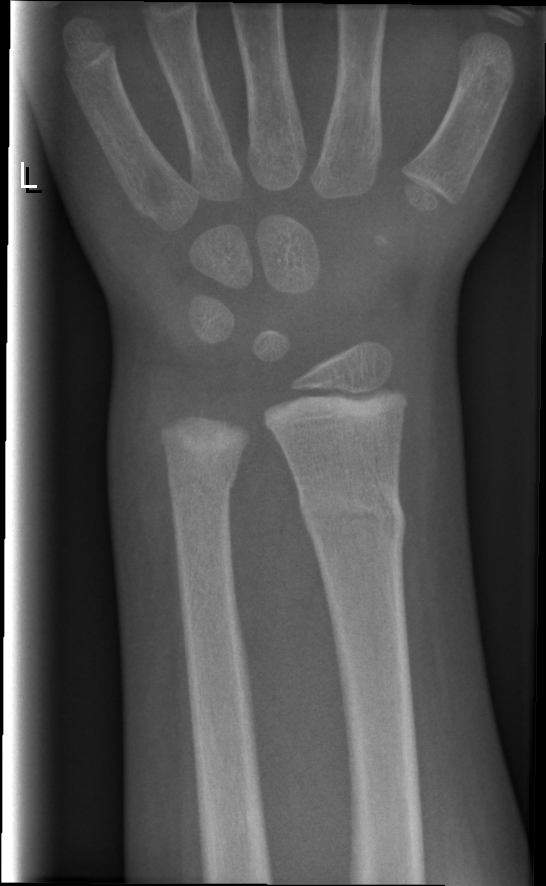

Left wrist X-ray; PA/AP projection; subsequent exam.
(pixel coordinates, top-left origin, xyxy)
Q: Locate any fractures.
A: Bone fracture: [296, 488, 407, 549]; [161, 453, 242, 509]